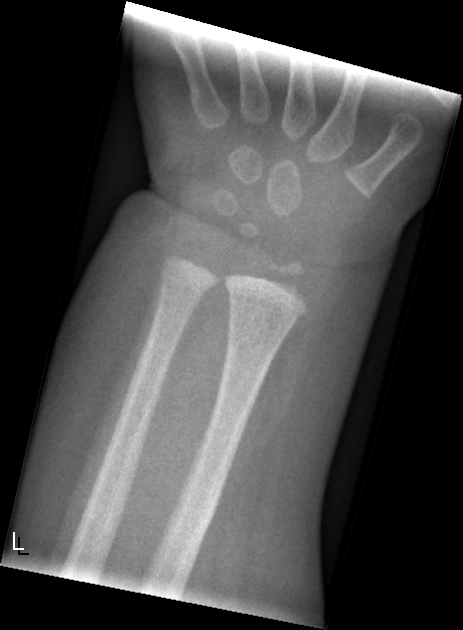
Left wrist X-ray · posteroanterior:
Bone fracture: none labeled